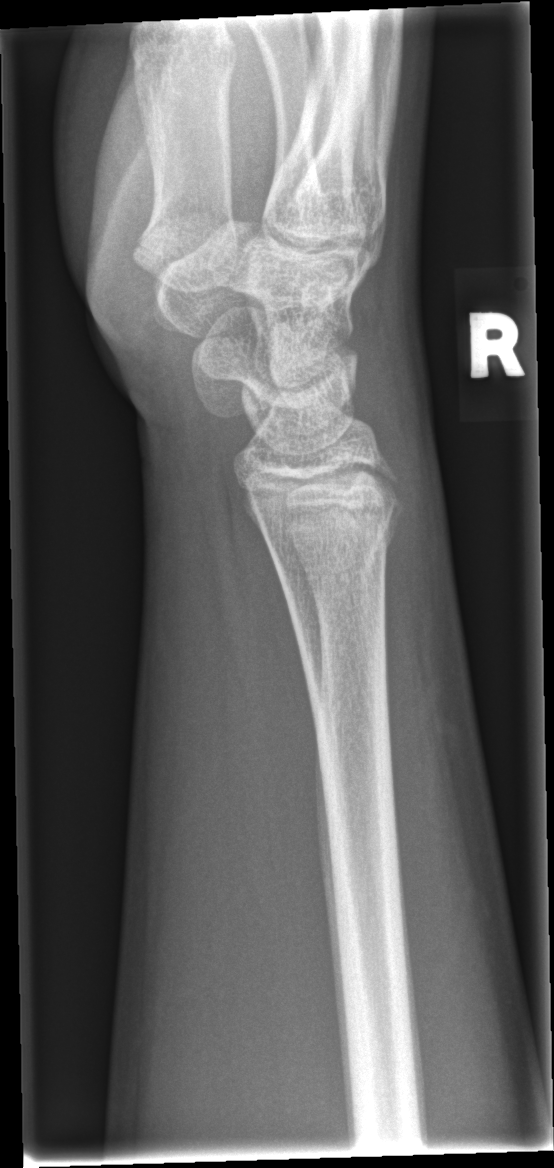

R wrist plain film, lateral view.
Fracture: (258, 504, 405, 581).